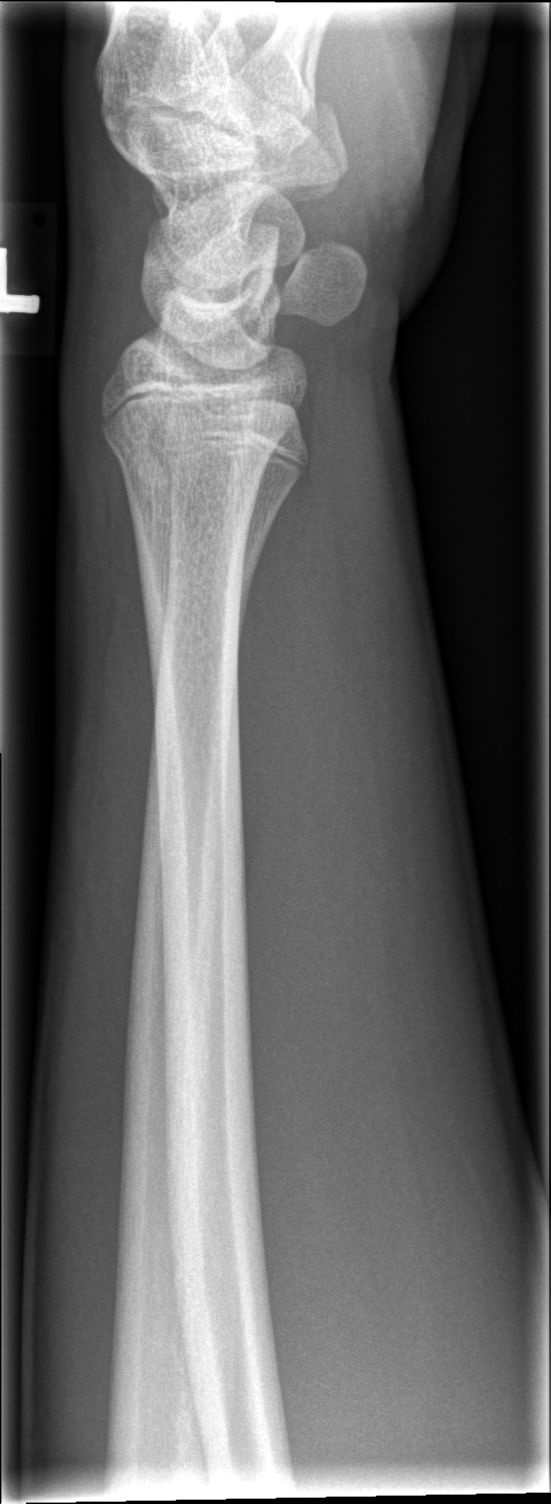 Lat; left wrist plain radiograph of the wrist; age 15.8 y, boy; subsequent exam.
Fx identified at [x1=101, y1=414, x2=298, y2=489].
Fracture classified AO/OTA 23r-M/2.1.